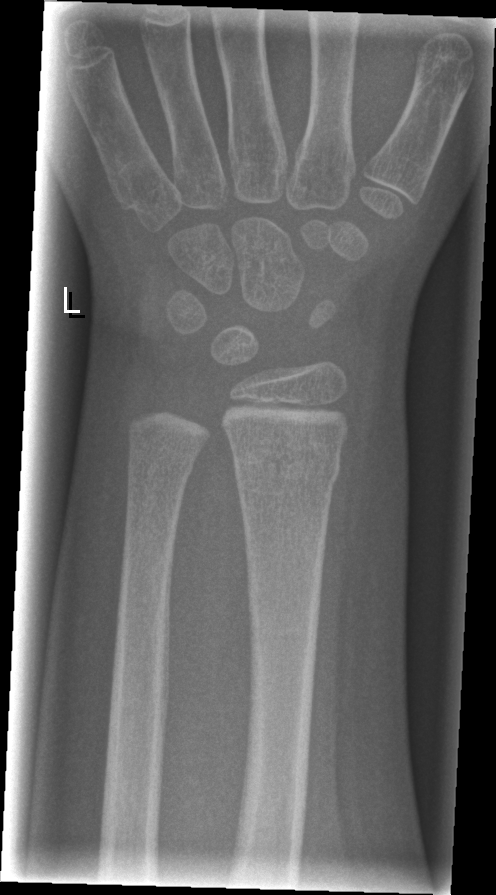 PA/AP · Lt pediatric wrist radiograph —
* Fx — (left=230, top=440, right=343, bottom=488), (left=122, top=448, right=198, bottom=494).
* AO code 23-M/2.1.